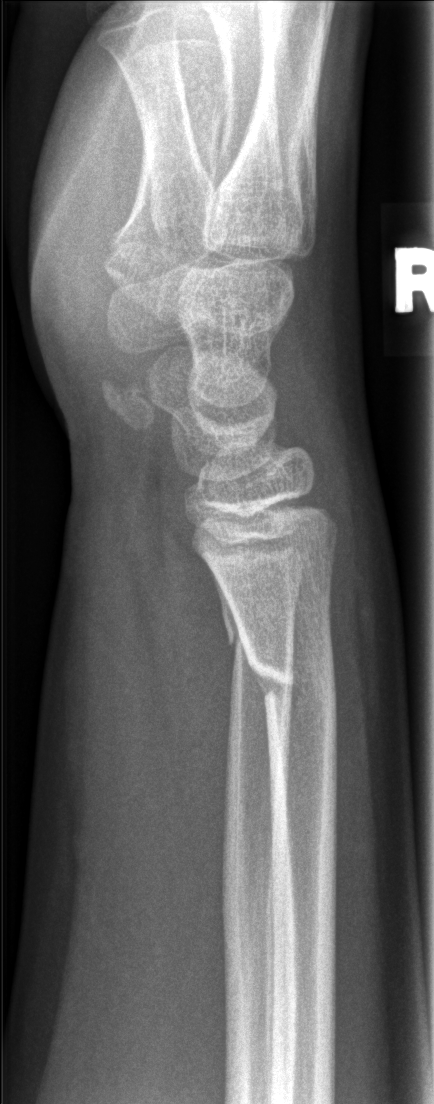
Lat, Rt wrist XR, detector: Siemens, image width 62.5 mm:
pronator sign: bbox(159, 518, 238, 899)
bone fracture: 2 @ bbox(238, 633, 343, 756) bbox(218, 613, 298, 680)
AO classification: 23-M/2.1